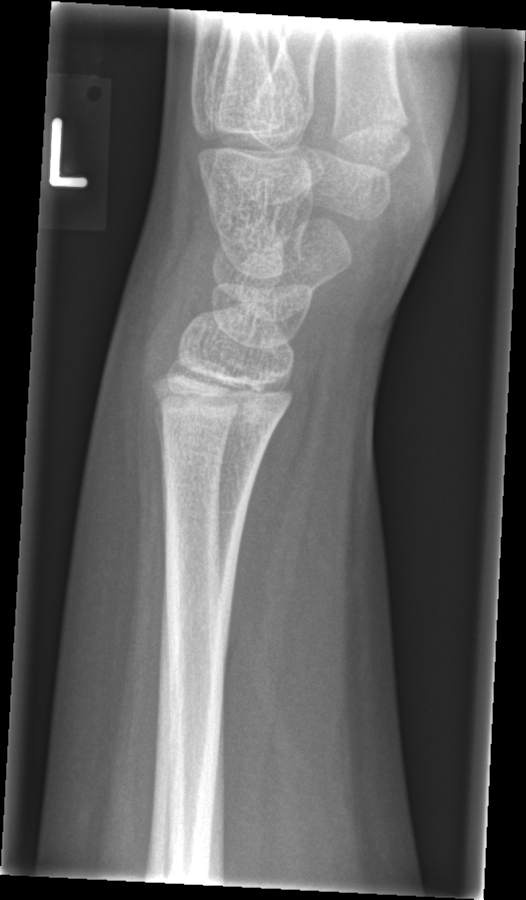

Lat view; L wrist plain film; 526 by 900 pixels —
Fracture = none labeled